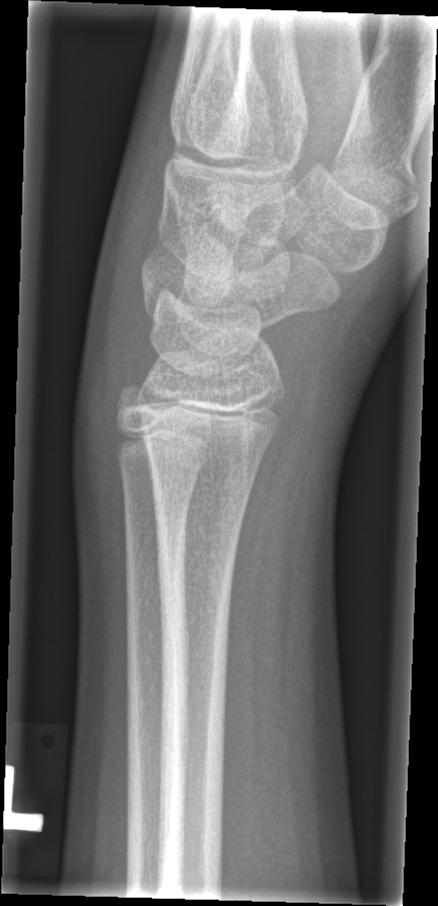 Lat, left plain radiograph of the wrist —
* Fx: none.